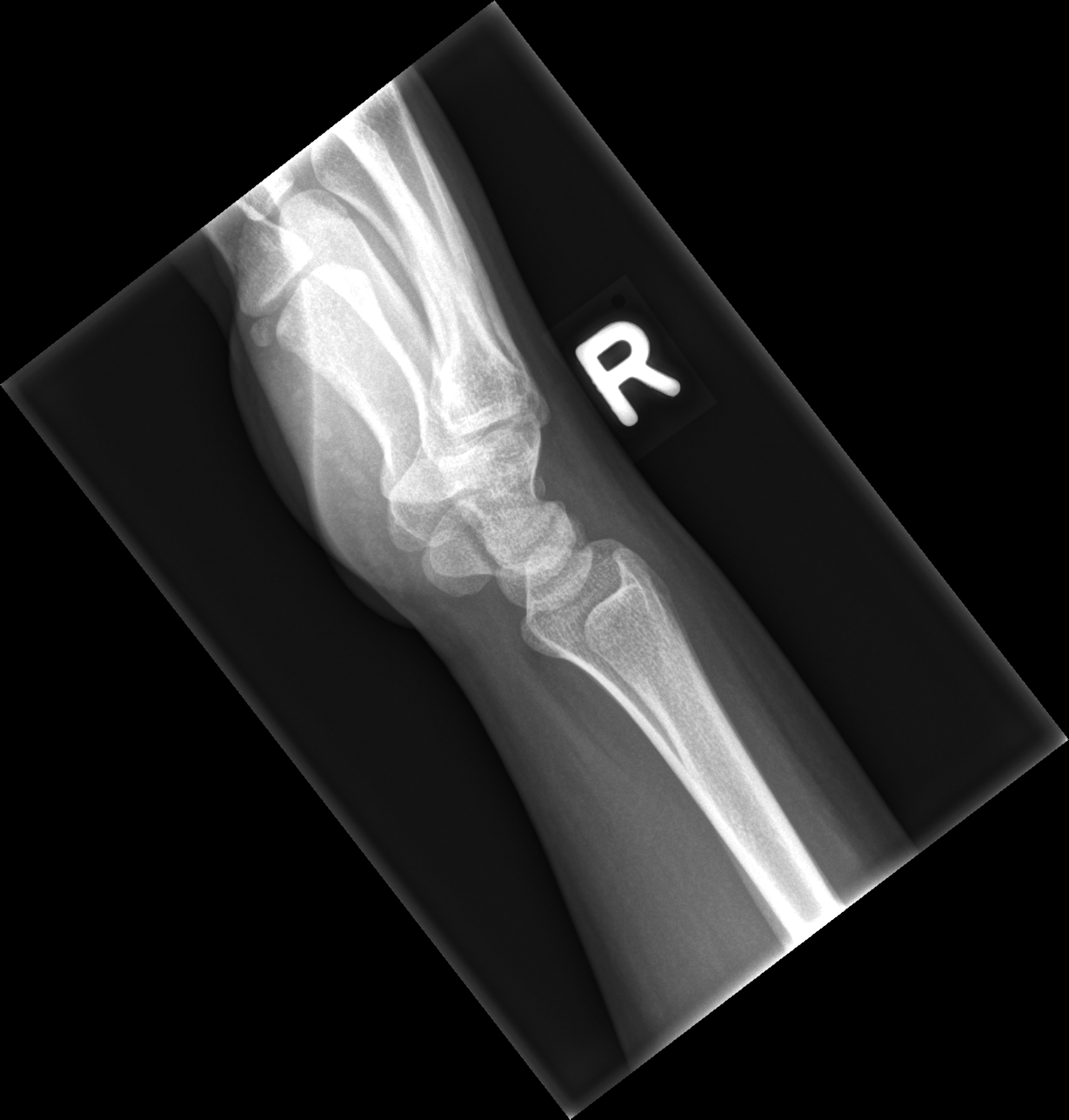

Right wrist XR | lat | index exam | Siemens —
Fracture: none labeled.